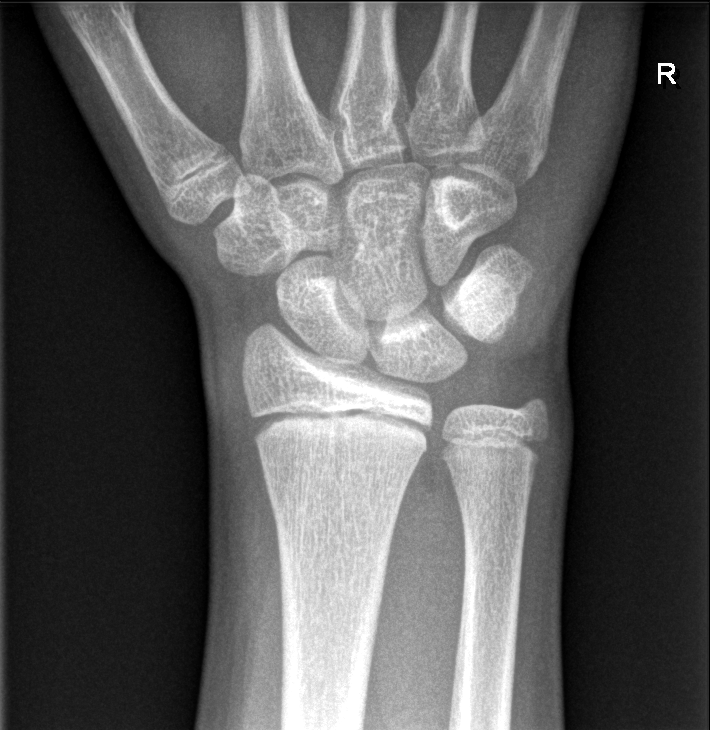

PA, right wrist X-ray, 11.7-year-old female, presentation radiograph, 710 by 730 pixels
No Fx annotated.